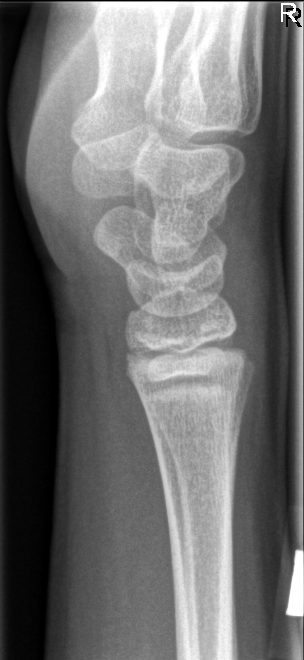
Rt wrist plain film, lateral view, acquired on Siemens, 304 x 660 px.
• Fx: none.